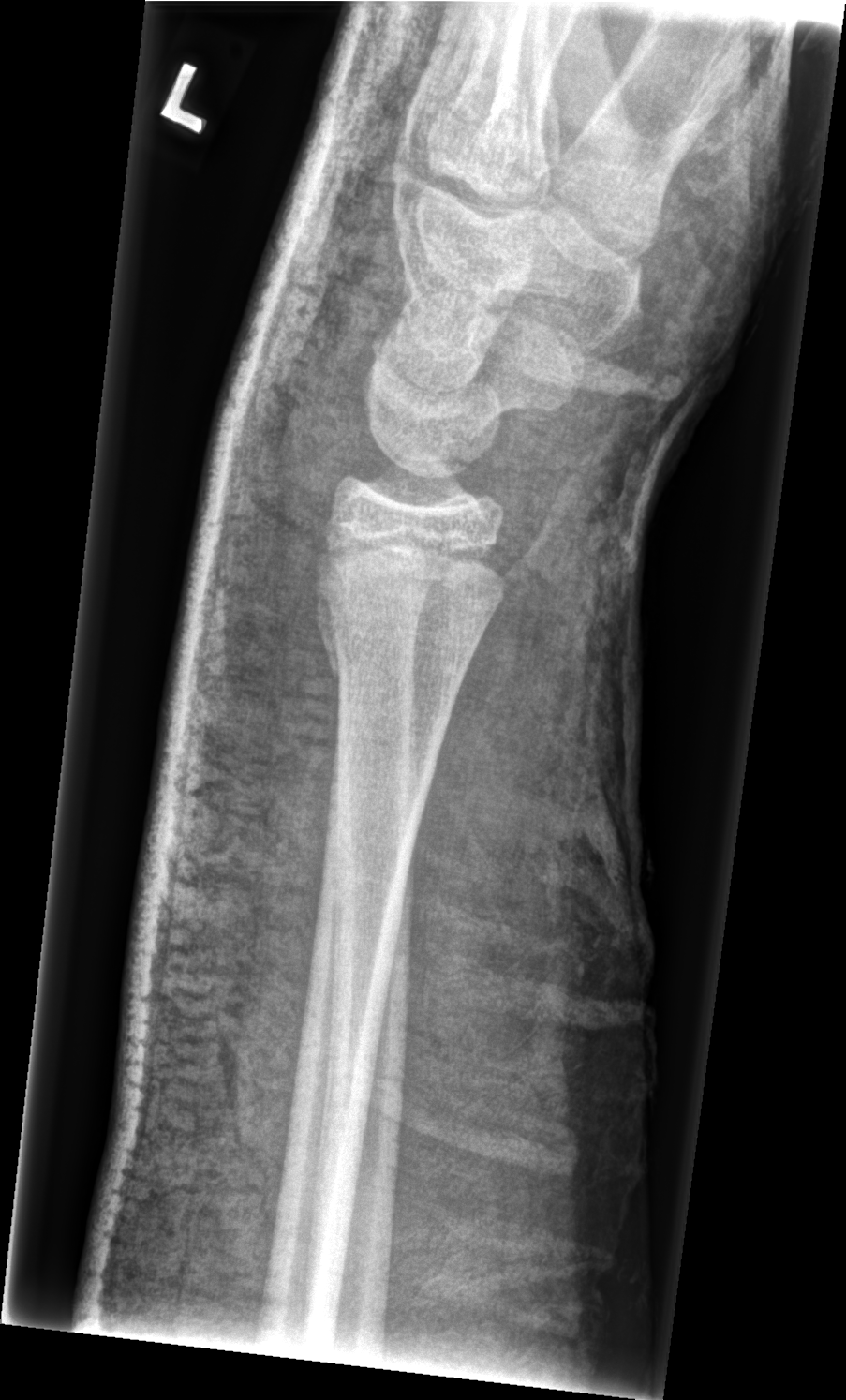
Lat · left wrist XR · in cast.
Fracture: 1 @ <318,629>-<469,700>
AO/OTA: 23r-M/2.1